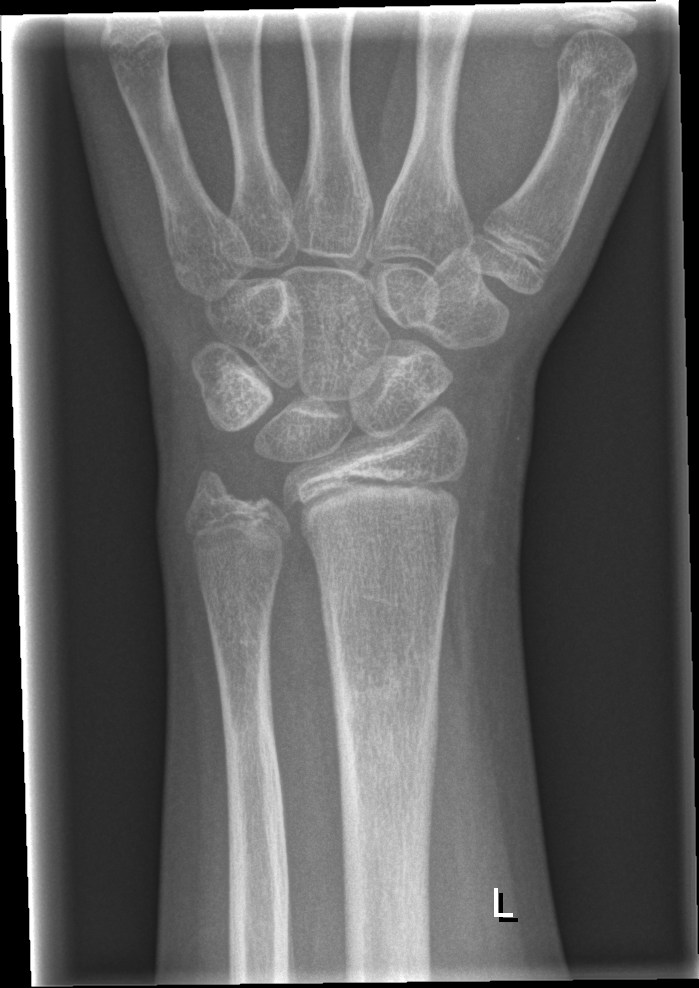

Left wrist plain radiograph of the wrist | frontal view | age 9.3 y, girl | 699 by 988 pixels.
AO classification: 23-M/3.1; 23u-E/7
Fx: 3 @ bbox(329, 651, 449, 807) bbox(215, 656, 285, 780) bbox(185, 464, 243, 514)